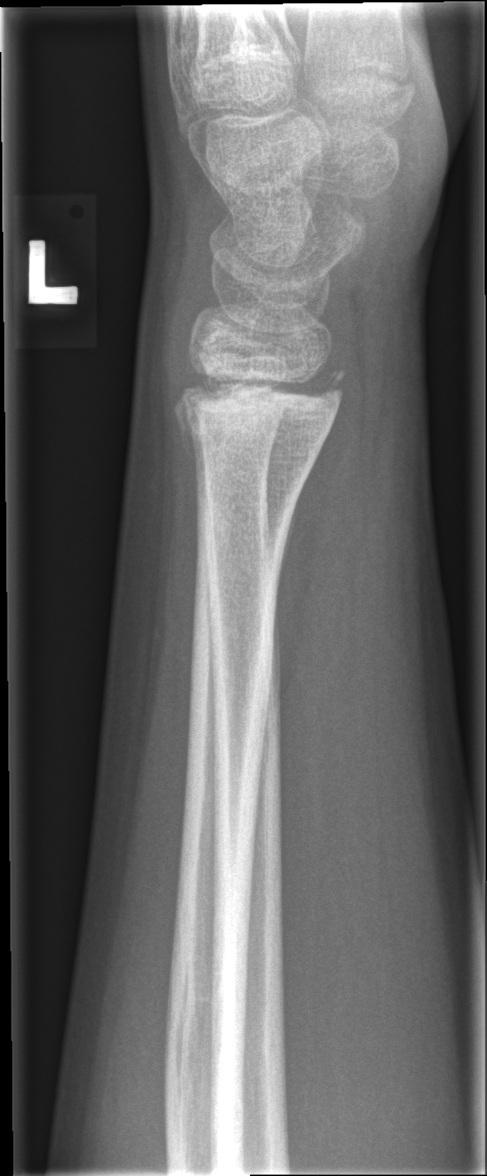 Left wrist X-ray; lat projection.
FINDINGS — (boxes as x1,y1,x2,y2 (top-left / bottom-right, pixel units)) AO/OTA classification: 23r-E/2.1; 23u-E/7. Bone fracture — (left=174, top=363, right=348, bottom=423). Osteopenia.